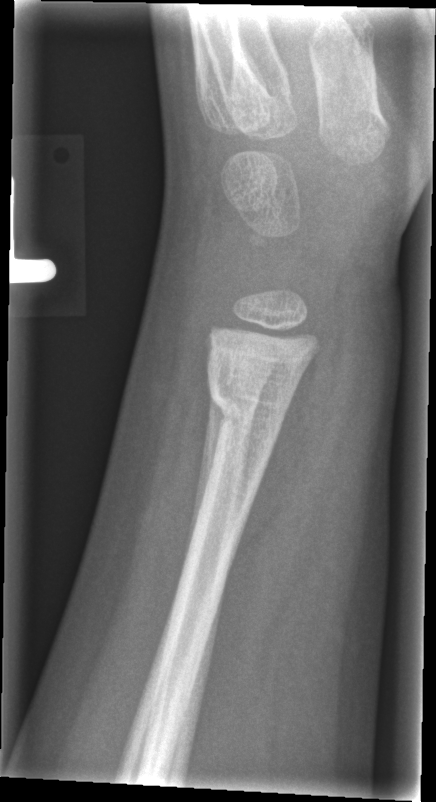 L wrist radiograph, lateral projection, 6.1-year-old male, image size 436x802.
(bounding boxes in image-pixel xyxy)
Pronator sign = 1 @ 234,334,345,567
Bone fracture = 205,370,287,450